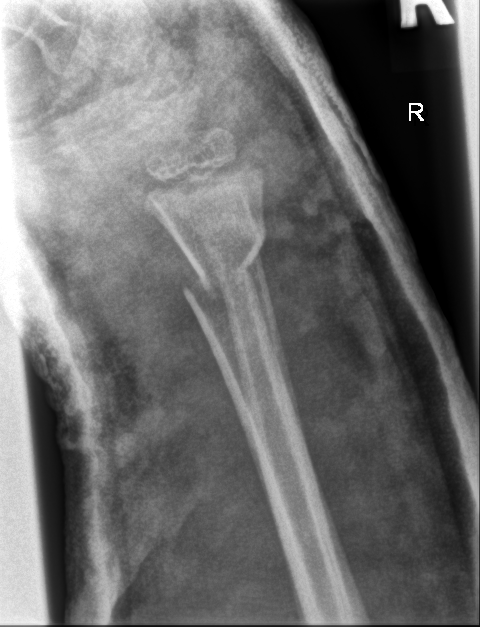 Lateral projection; R wrist X-ray; follow-up; imaged through cast; Siemens:
Bone fracture = 1 @ 180 220 270 303
AO classification = 23r-M/3.1; 23u-M/2.1